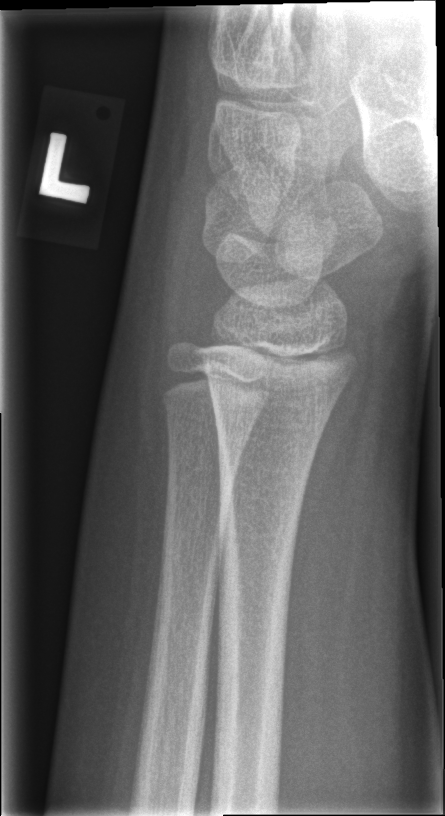 Lt wrist X-ray | lateral view | 445x816 —
Findings: No Fx annotated.